PA/AP projection | Rt wrist radiograph | follow-up | acquired on Siemens | 590 x 856 px.
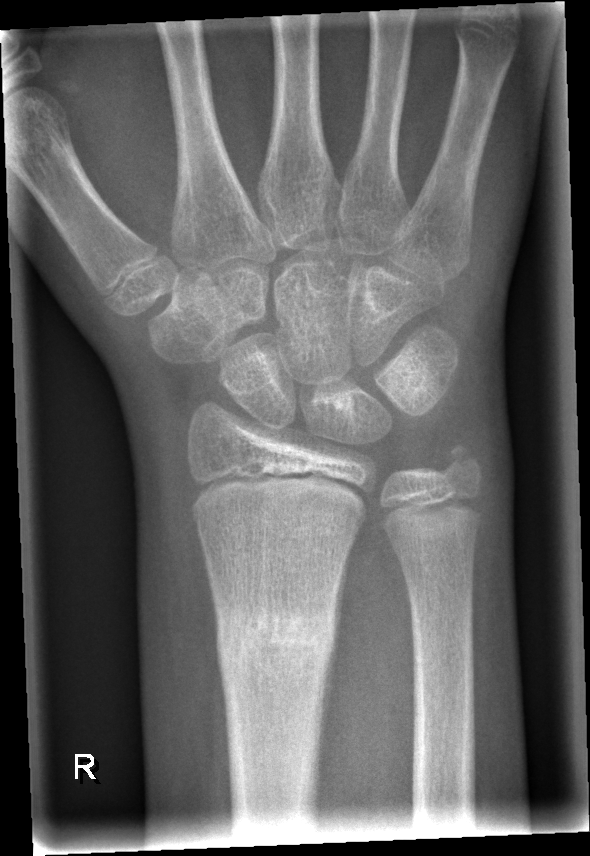
Fx identified at 211,596,341,685 | 429,430,485,489. Fracture classified AO/OTA 23r-M/2.1; 23u-E/7.